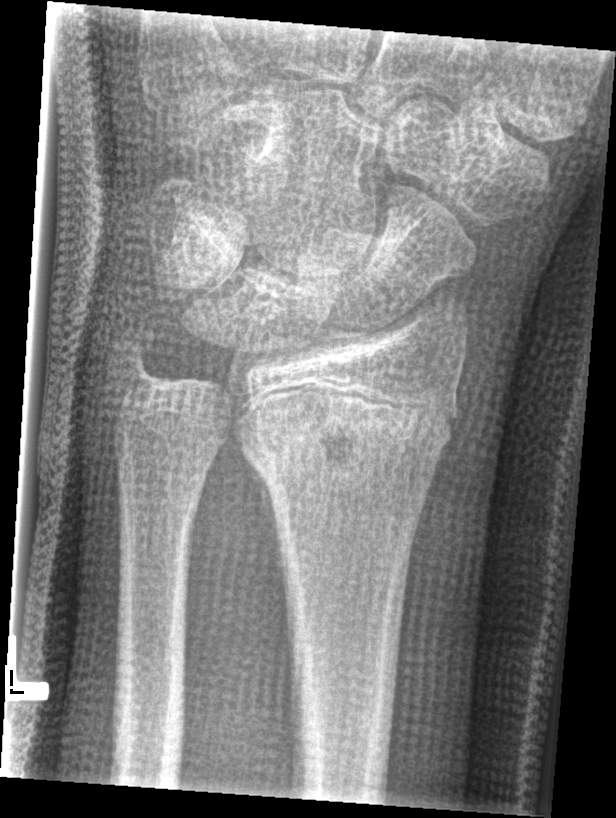
Left wrist radiograph | posteroanterior | 15.3y M | in cast —
Q: What is the AO/OTA classification?
A: Fracture classified AO/OTA 23r-M/3.1; 23u-E/7
Q: Locate any fractures.
A: Fracture identified at 212,352,481,501
  101,321,159,390